Left wrist plain film; lat view; imaged through cast.
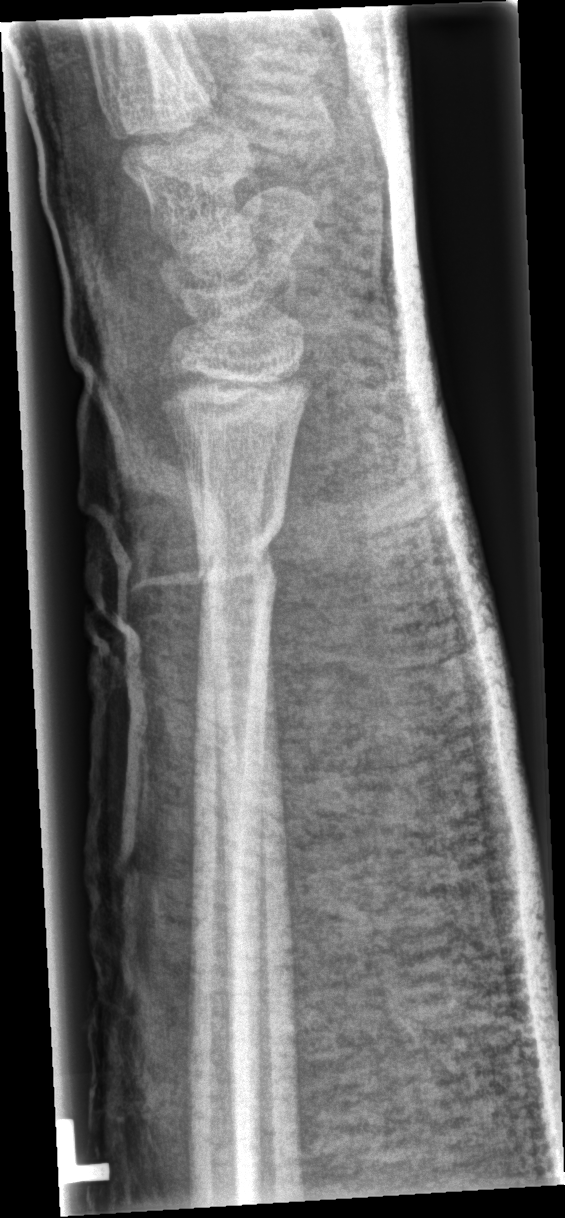

* Pixel coordinates, top-left origin, xyxy.
* One bone fracture at [x1=189, y1=504, x2=287, y2=604].